Lateral view, left wrist XR, age 11 y, boy —
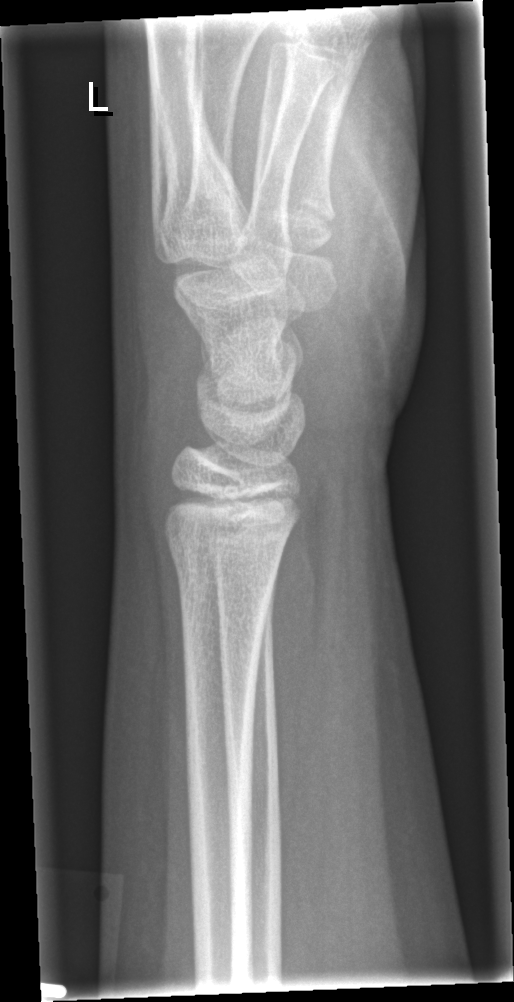

• Fracture — [x1=156, y1=518, x2=286, y2=584].
• AO code 23r-M/2.1.